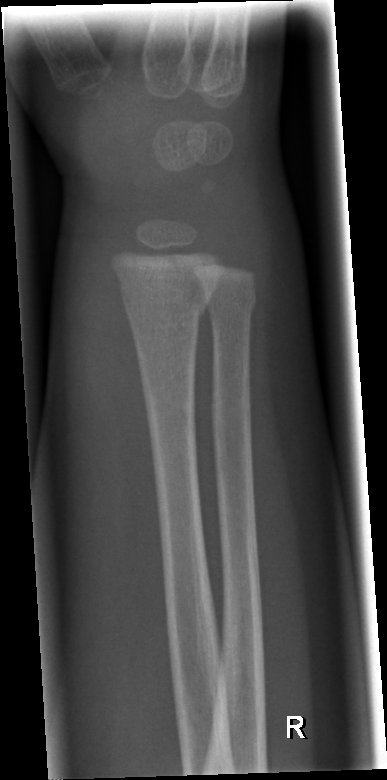

Oblique view; Rt wrist XR
- Two fractures at (left=116, top=273, right=209, bottom=319) (left=203, top=281, right=260, bottom=320).